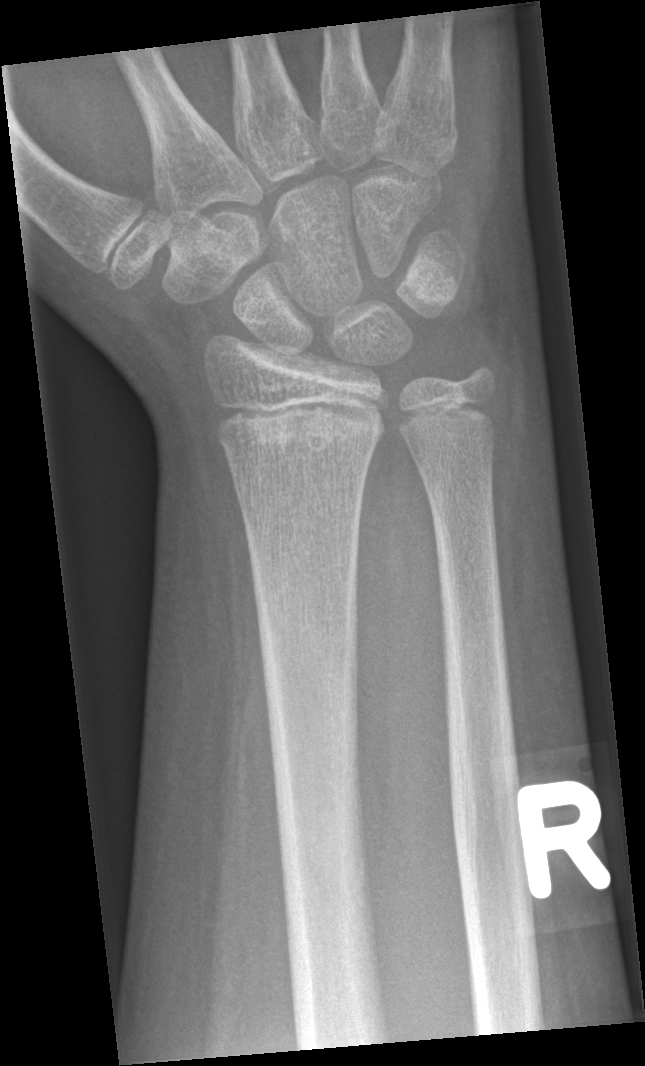 AP projection | right wrist X-ray | Siemens —
No Fx annotated.